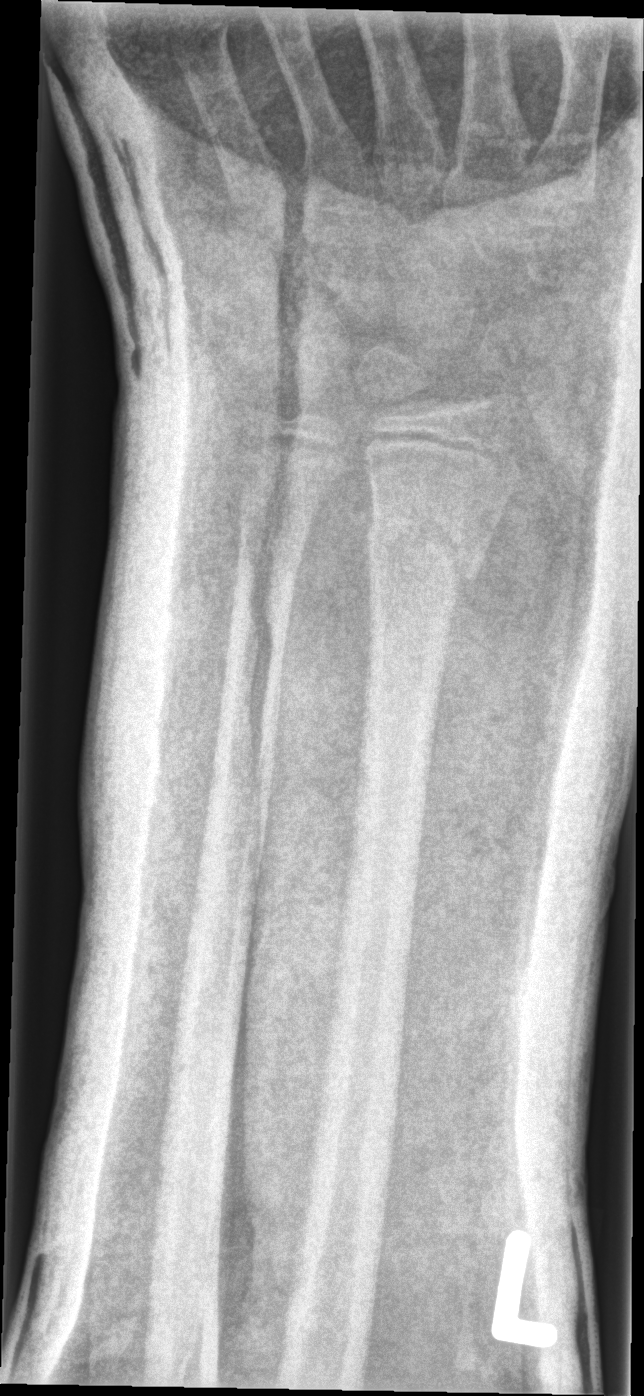
L wrist X-ray · AP · male, 12.4 yo · follow-up · cast in situ
AO code = 23r-M/3.1
bone fracture = 1 @ (362, 492, 489, 600)